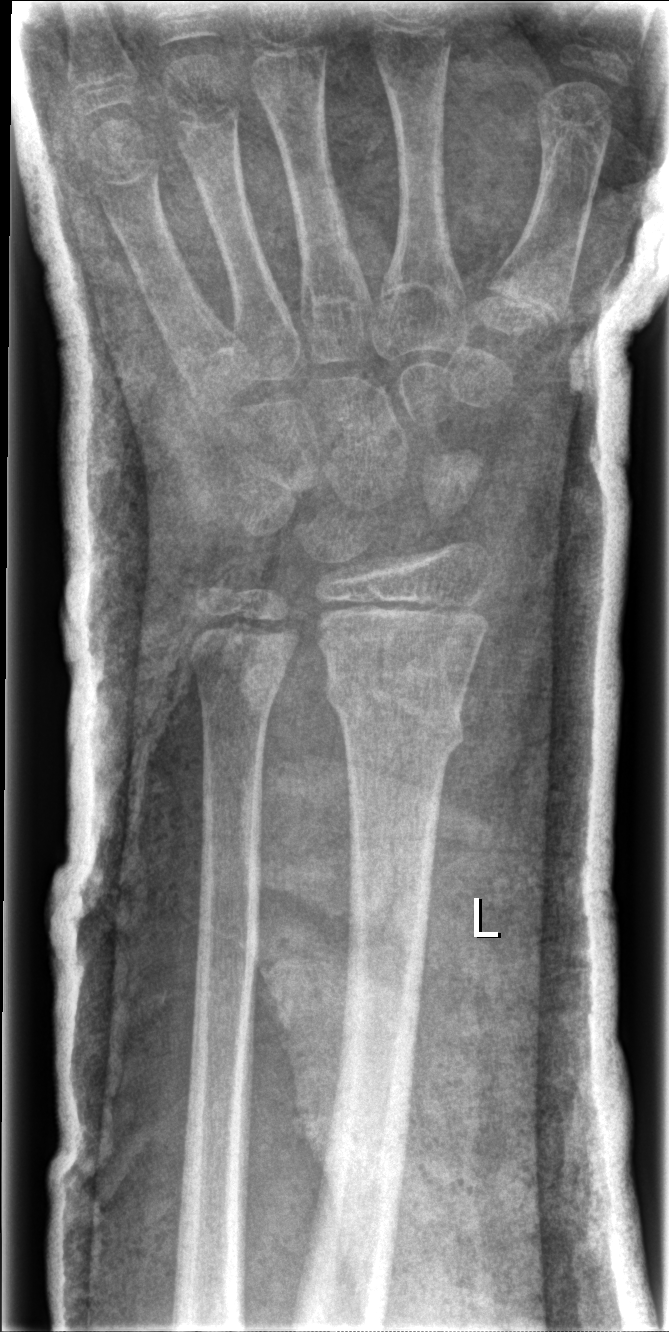 Frontal view · left wrist plain radiograph of the wrist · imaged through cast.
FINDINGS — (pixel coordinates, top-left origin, xyxy) Bone fracture identified at (321, 671, 467, 758).